Lt wrist XR | PA/AP view —
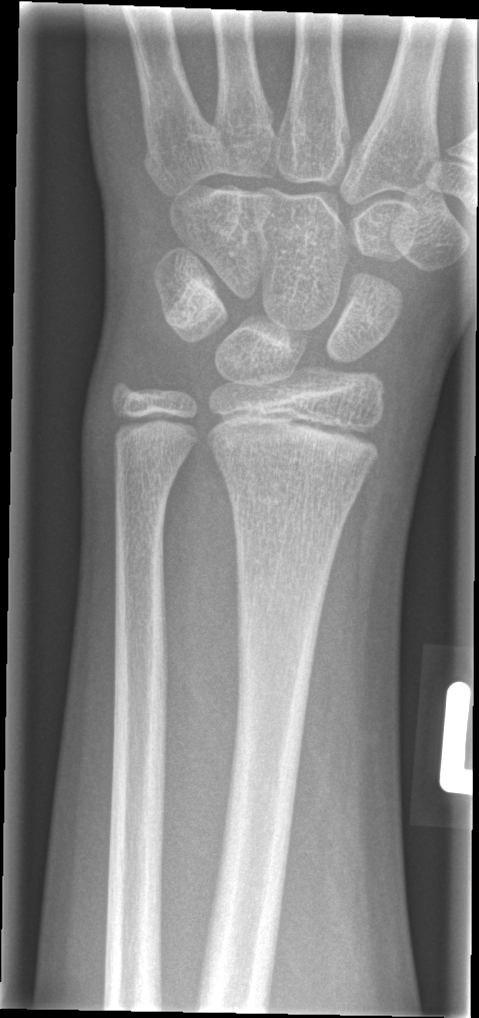

Fracture: none labeled.